R pediatric wrist radiograph; lateral projection; 57.7 mm image width; 401x984. 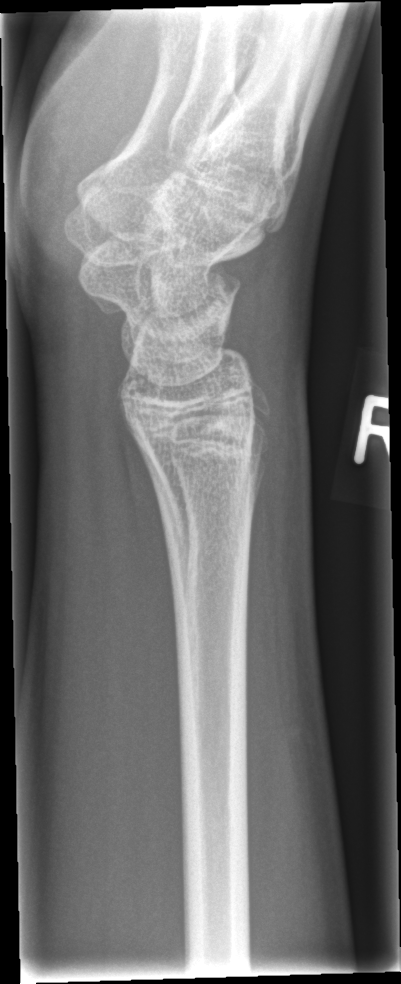

No fracture annotation.